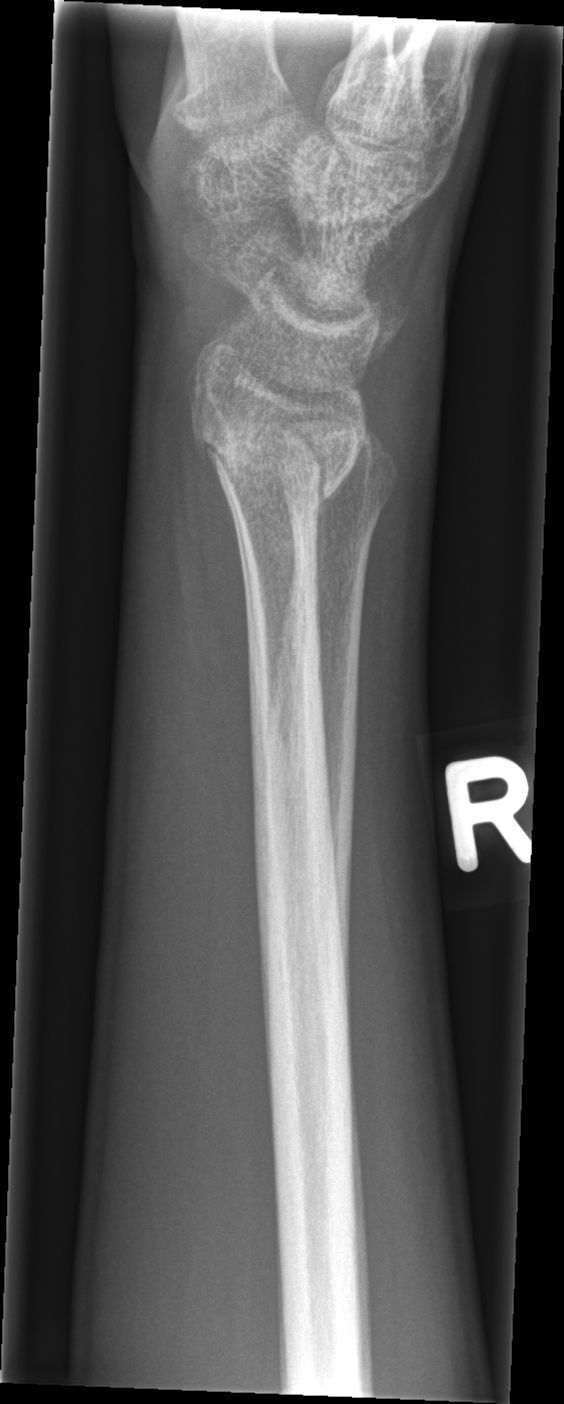 Lat projection · R plain radiograph of the wrist · 17.8y M:
Q: Bone density?
A: Osteopenia
Q: Fracture present?
A: Fx: (left=188, top=401, right=370, bottom=516)